L pediatric wrist radiograph · lateral projection · cast in situ · 633x1012 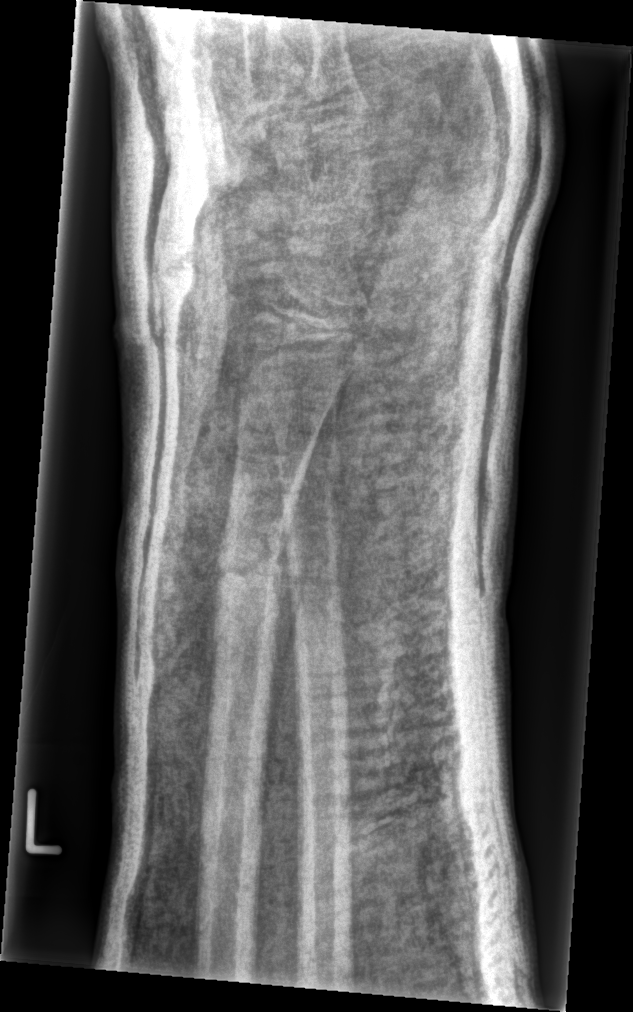

- Boxes as x1,y1,x2,y2 (top-left / bottom-right, pixel units).
- Fx identified at 210 528 302 630.
- AO code 23r-M/3.1; 23u-M/2.1.